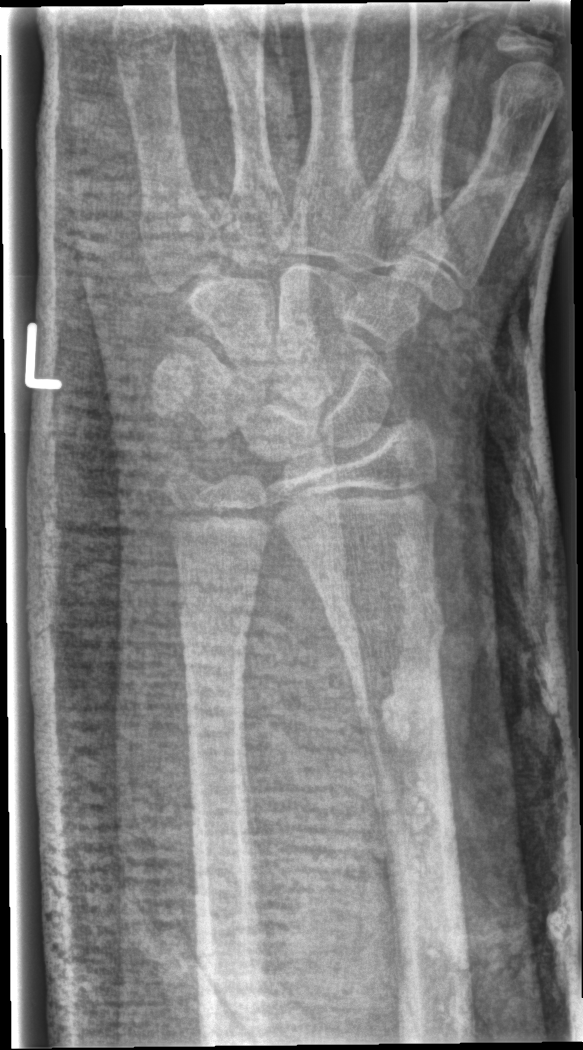 AP view | L plain radiograph of the wrist | image size 583x1050
(coordinates are [x1, y1, x2, y2] in image pixels)
Fracture = 2 @ bbox(332, 593, 449, 655), bbox(174, 582, 260, 632)